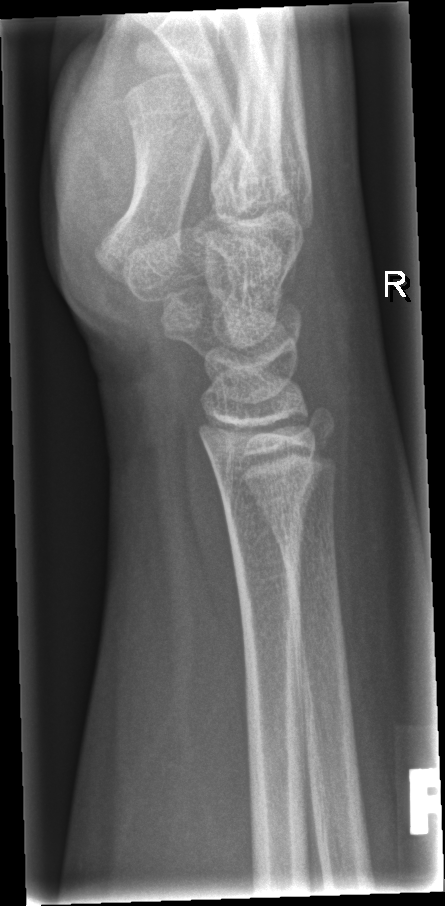
Lateral view; R wrist plain film; 445x906
- Fracture classified AO/OTA 23r-M/2.1.
- Fracture — <214,471>-<318,524>.